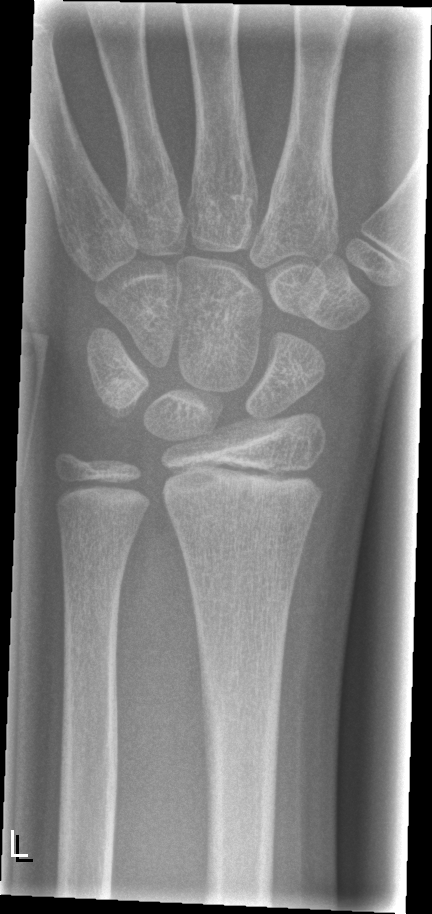

Frontal view | left wrist X-ray | age 9.3 y, girl
AO classification = 23r-M/2.1
fracture = present but not clearly seen in this view